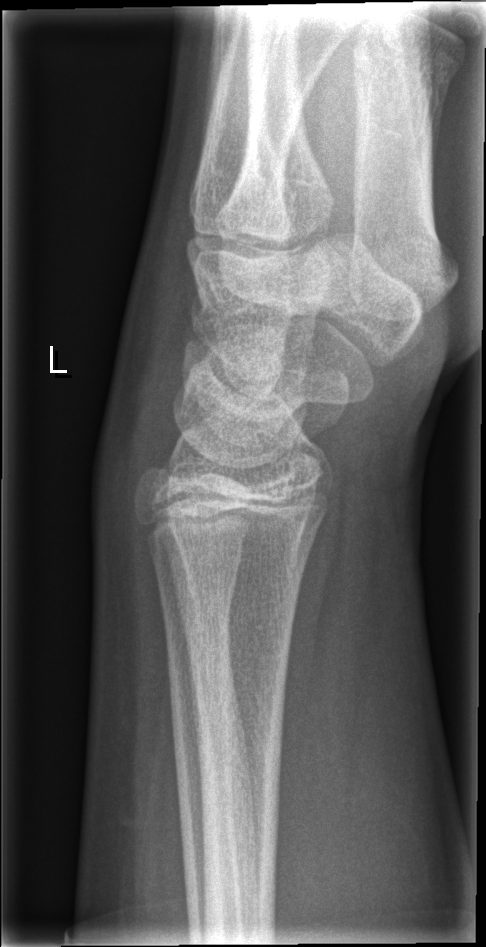

Lateral, left wrist radiograph.
Fx = none labeled